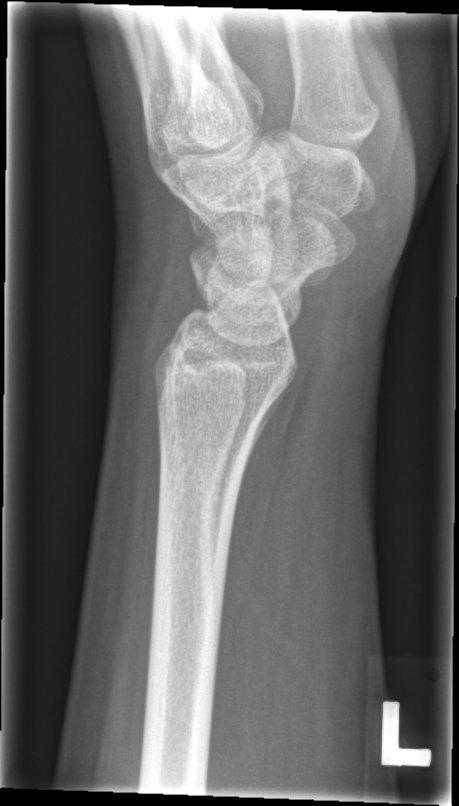 Lat projection | left wrist plain radiograph of the wrist | girl, 16.2 yo | presentation radiograph
No fracture annotation.